R pediatric wrist radiograph; lat; age 8.7 y, female; imaged through cast: 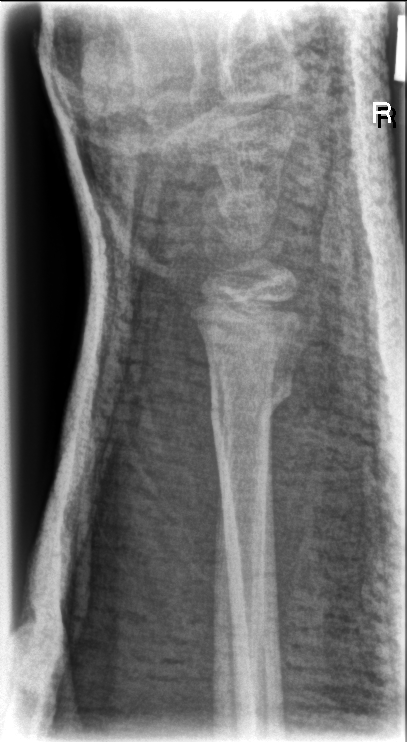 FINDINGS: One bone fracture at bbox(207, 366, 295, 439).